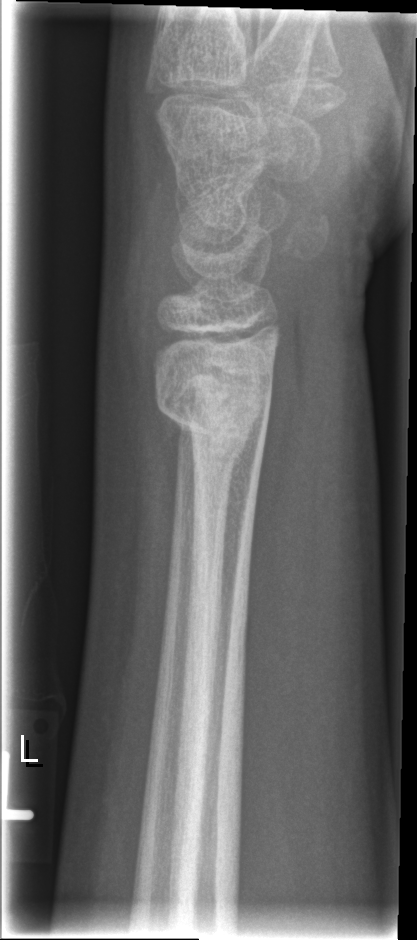
Lateral view; left pediatric wrist radiograph; male, 11.2 yo; 60.0 mm image width; image size 417x940.
(bounding boxes in image-pixel xyxy)
AO classification = 23-M/2.1
Osteopenia = present
Fracture = 1 @ (149, 366, 279, 453)